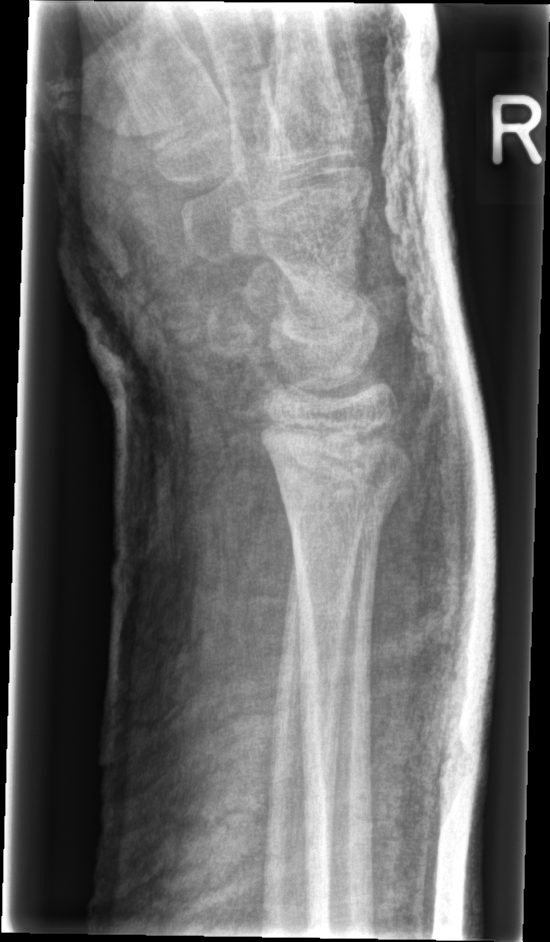
R wrist plain film · lateral · 13.8y M · in cast
Fx identified at 271 458 415 537. Fracture classified AO/OTA 23r-M/2.1.